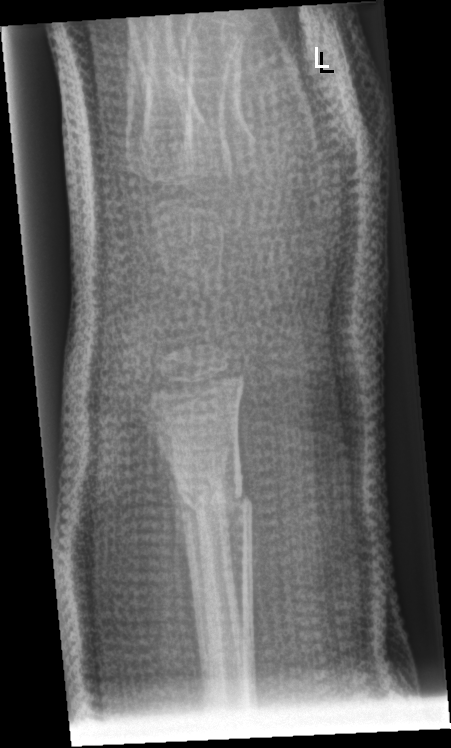
Lateral | Lt pediatric wrist radiograph | pediatric patient (male, age 5.2) | cast present
FINDINGS — Fracture identified at (171, 466, 255, 524).